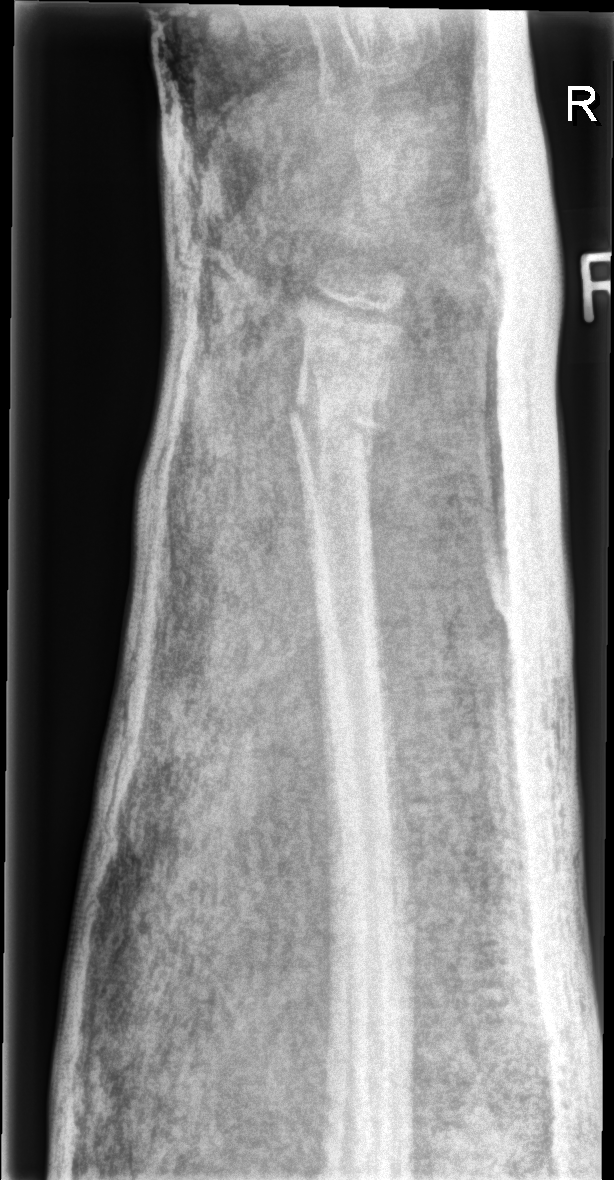
Lat view | right wrist radiograph.
(bounding boxes in image-pixel xyxy)
fracture: 1 @ (285, 381, 391, 457)